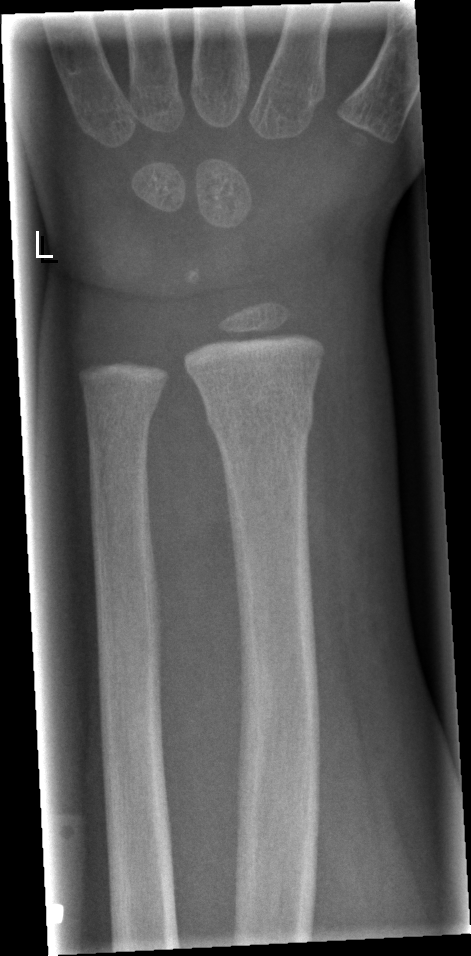

Left wrist XR, PA/AP, 4.5y M:
(coordinates are [x1, y1, x2, y2] in image pixels)
Fracture: 2 @ (left=200, top=389, right=317, bottom=445), (left=80, top=382, right=166, bottom=439)